Right plain radiograph of the wrist, AP, follow-up study, 589 x 978 px —
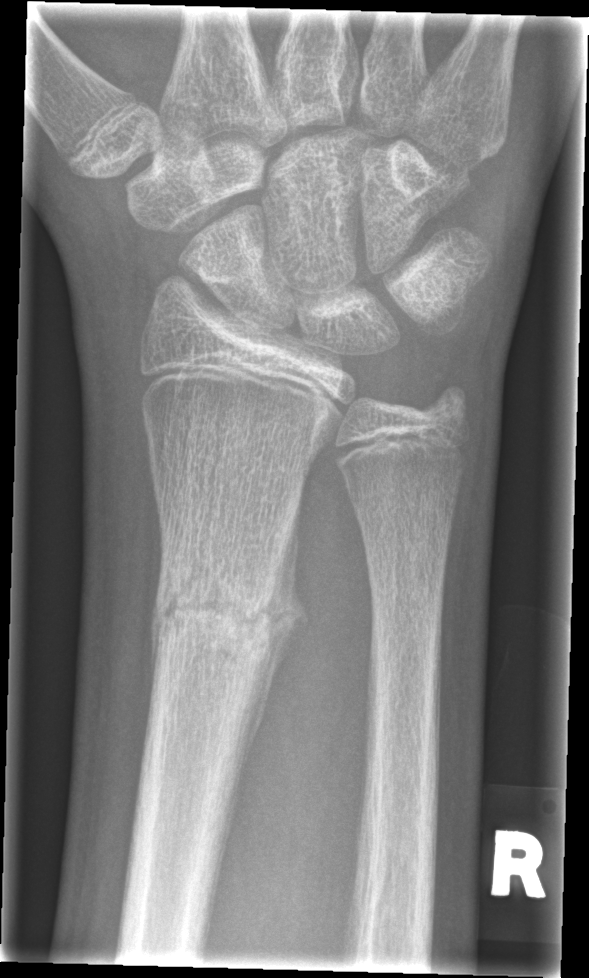
One periosteal new bone at 241 495 308 780. Reduced bone mineral density. Bone fracture identified at 146 556 284 668
  416 371 476 437.